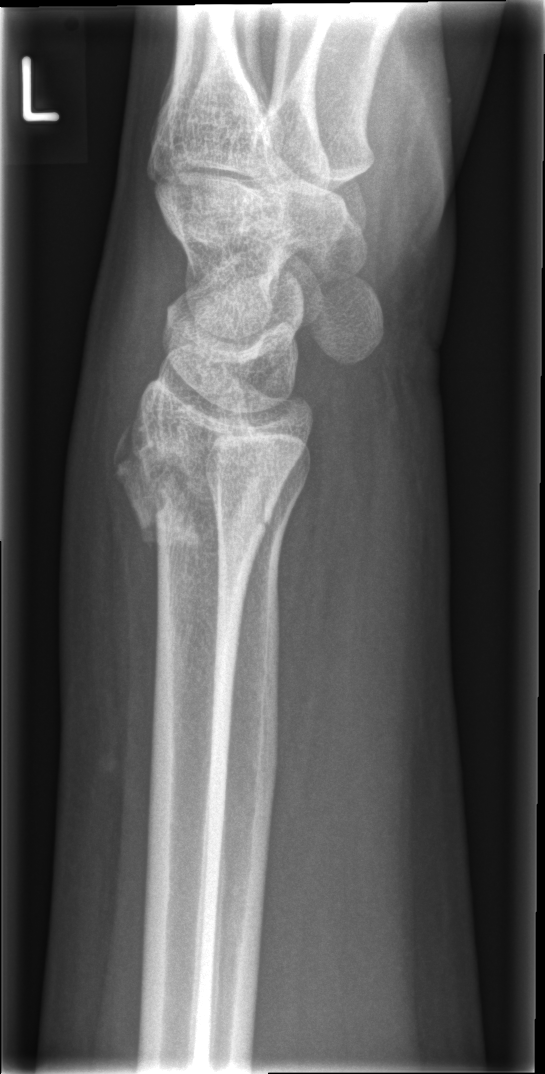

Lat projection, L plain radiograph of the wrist, pediatric patient (female, age 17.3), Siemens, image 78.5 mm wide, 545 by 1074 pixels.
fracture: 1 @ 108 416 287 546